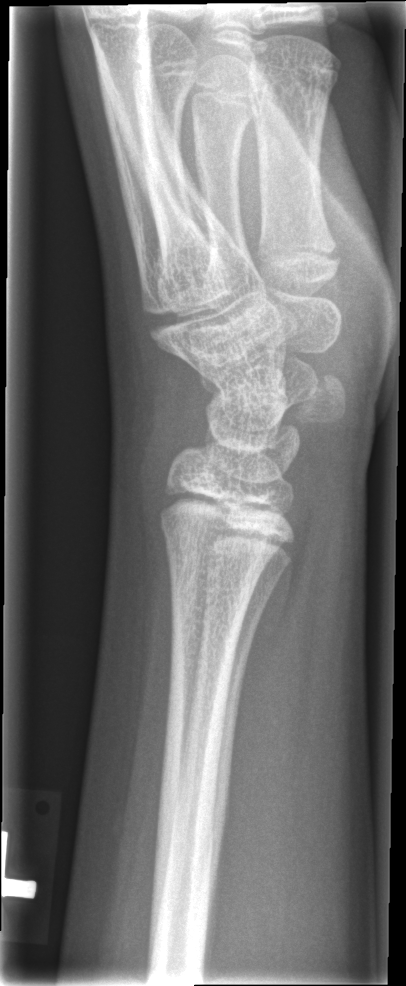
Lateral projection, left wrist radiograph
Q: Locate any fractures.
A: Fracture: none labeled